Left wrist plain radiograph of the wrist; AP view
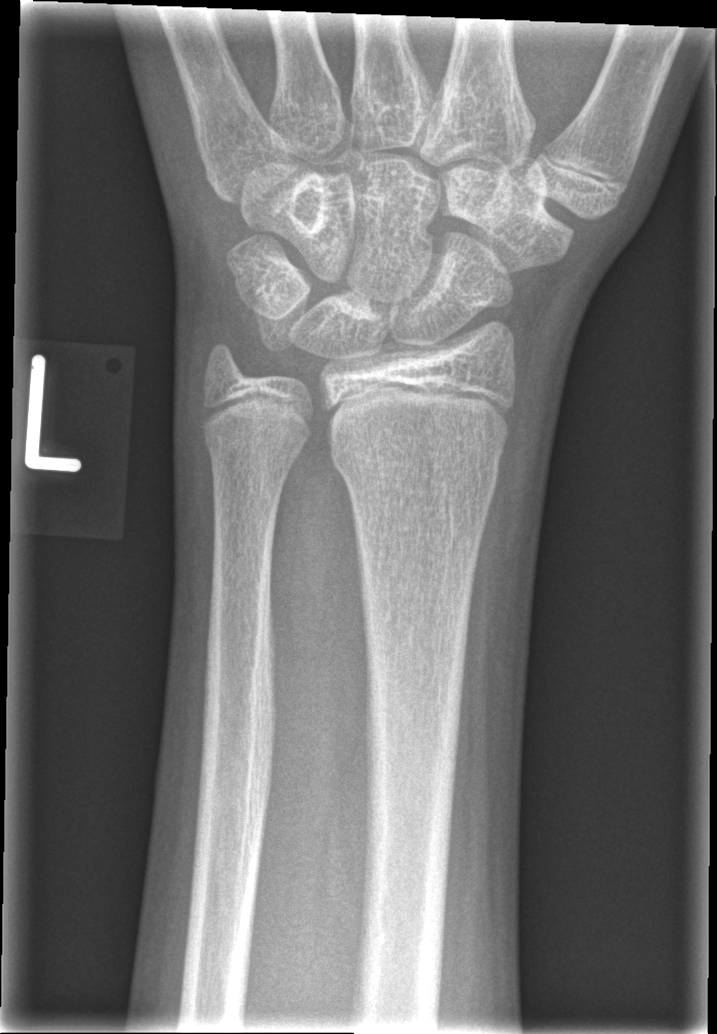

FINDINGS — Fx: [327, 433, 502, 510].